R wrist XR | posteroanterior view | 11.4-year-old girl | detector: Siemens —

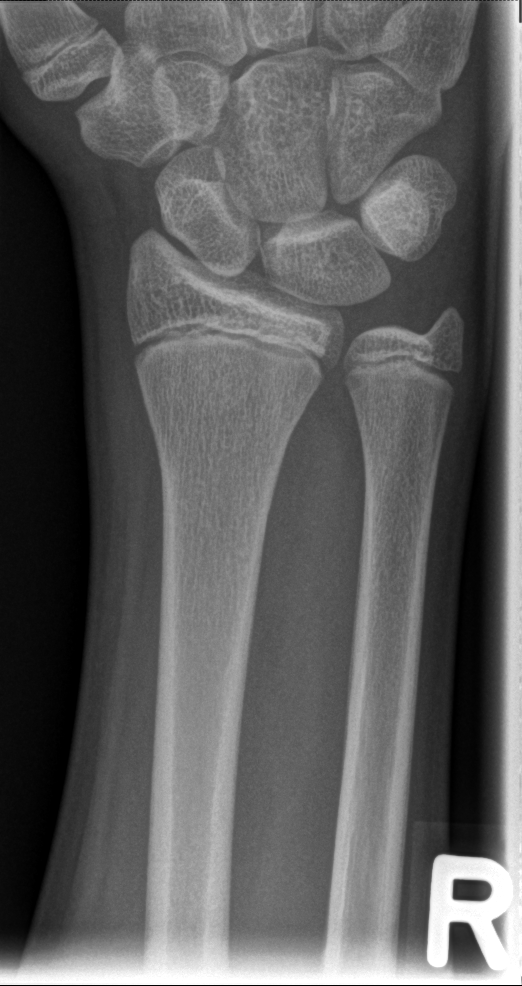 Fracture present, though not clearly seen in this view.